L wrist plain film; lat; 8.4-year-old girl; image size 477x702 —
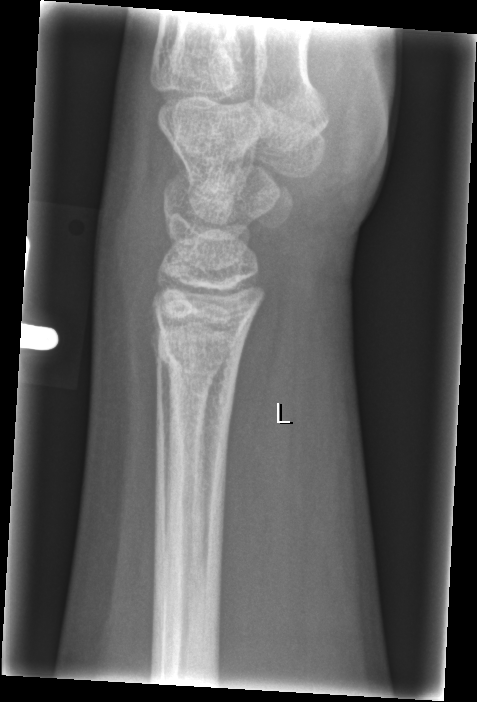
FINDINGS — (boxes as x1,y1,x2,y2 (top-left / bottom-right, pixel units)) Fx identified at 157,322,247,380.